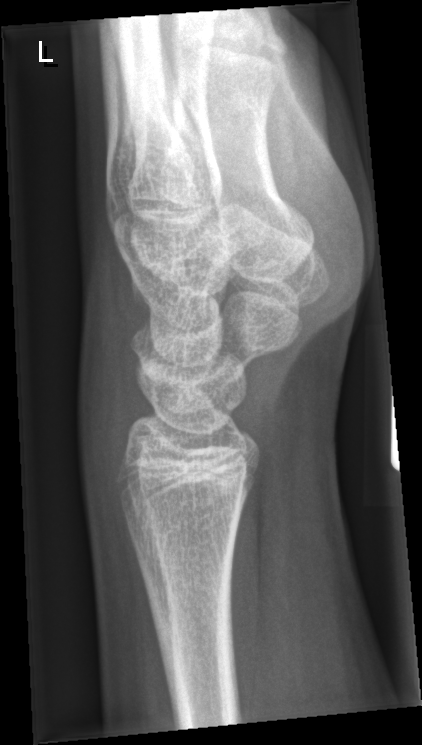 Lateral · Lt wrist XR · detector: Siemens · 422x745:
FINDINGS — No fracture bounding box.